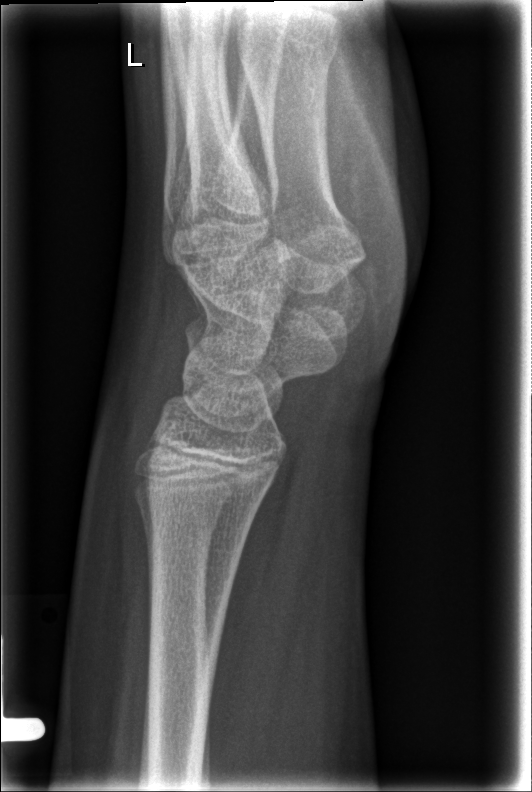
Lat projection, L pediatric wrist radiograph, 76.6 mm image width
Fracture = none labeled